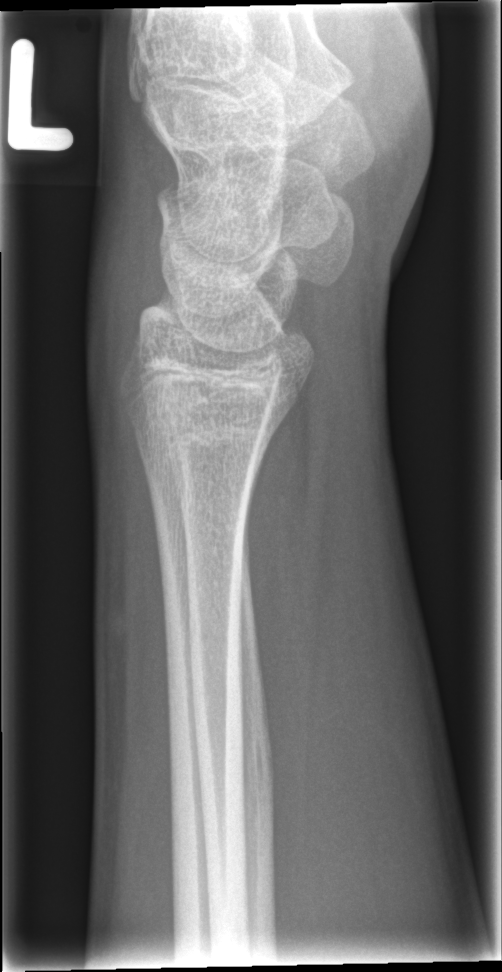

Lt wrist X-ray · lateral · image 72.3 mm wide · image size 502x972:
fracture: none labeled